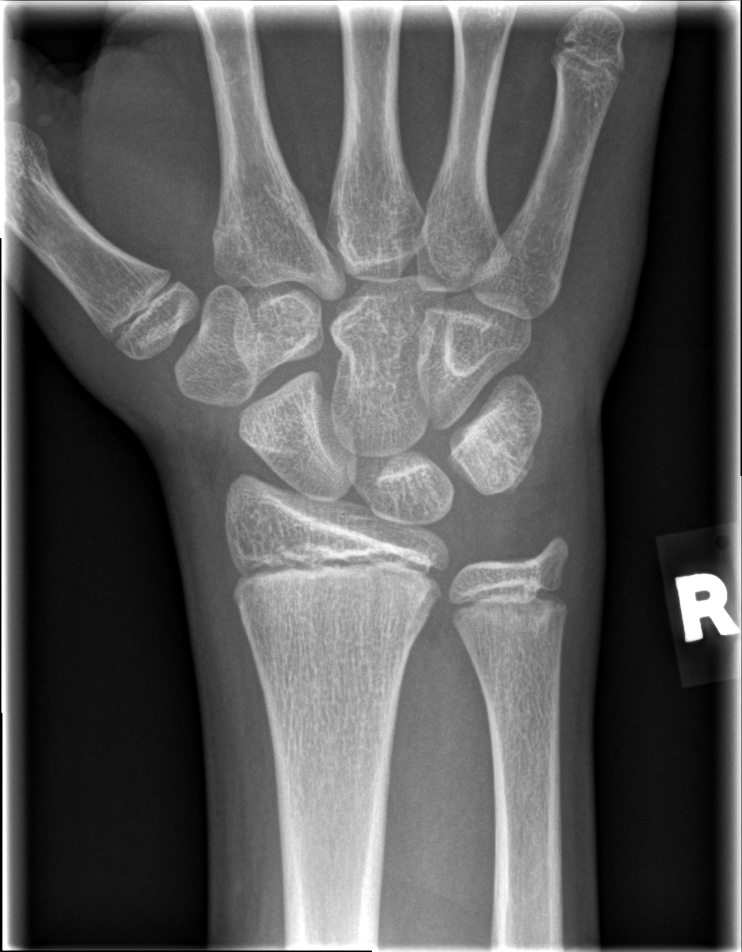

AP projection, right wrist plain radiograph of the wrist, 742 x 952 px —
  ao: 23r-M/2.1
  fracture: present but not clearly seen in this view